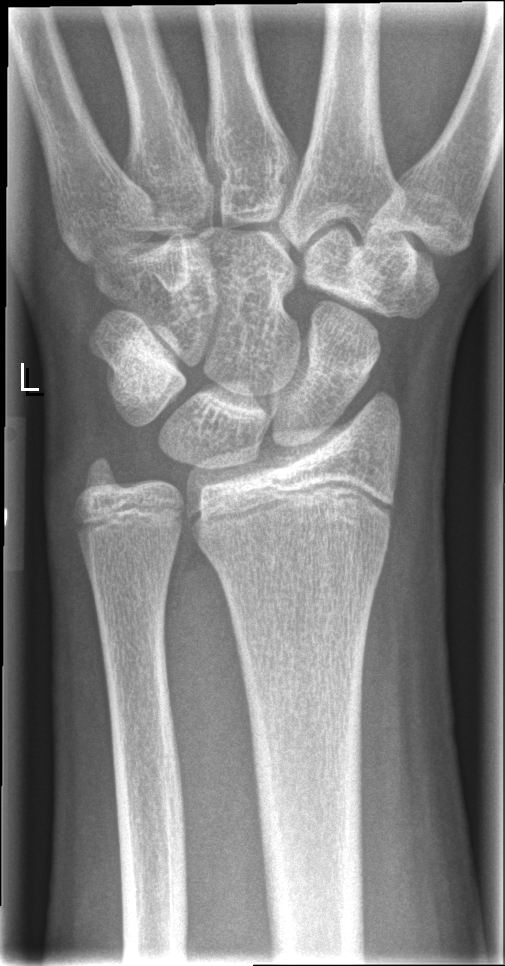
Left wrist plain film · PA/AP · index exam · 72.7 mm image width:
No fracture annotation.